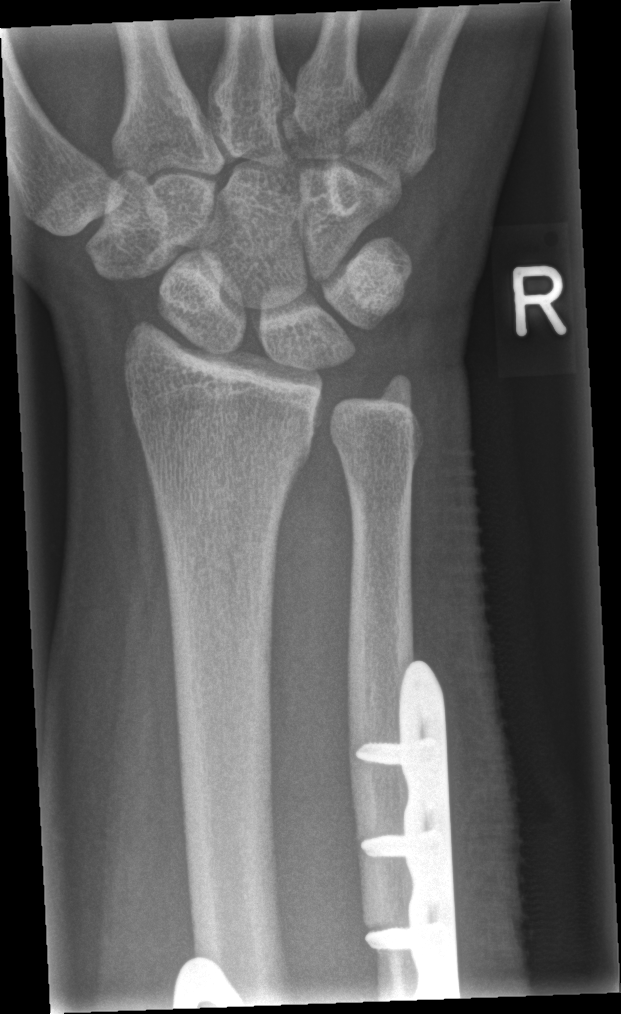 Right wrist plain radiograph of the wrist · PA/AP view · female, 17.2 yo —
metallic implant: 355 660 461 999 | 172 956 251 1008
fracture: none labeled